Right pediatric wrist radiograph · AP projection · 7.3y M:
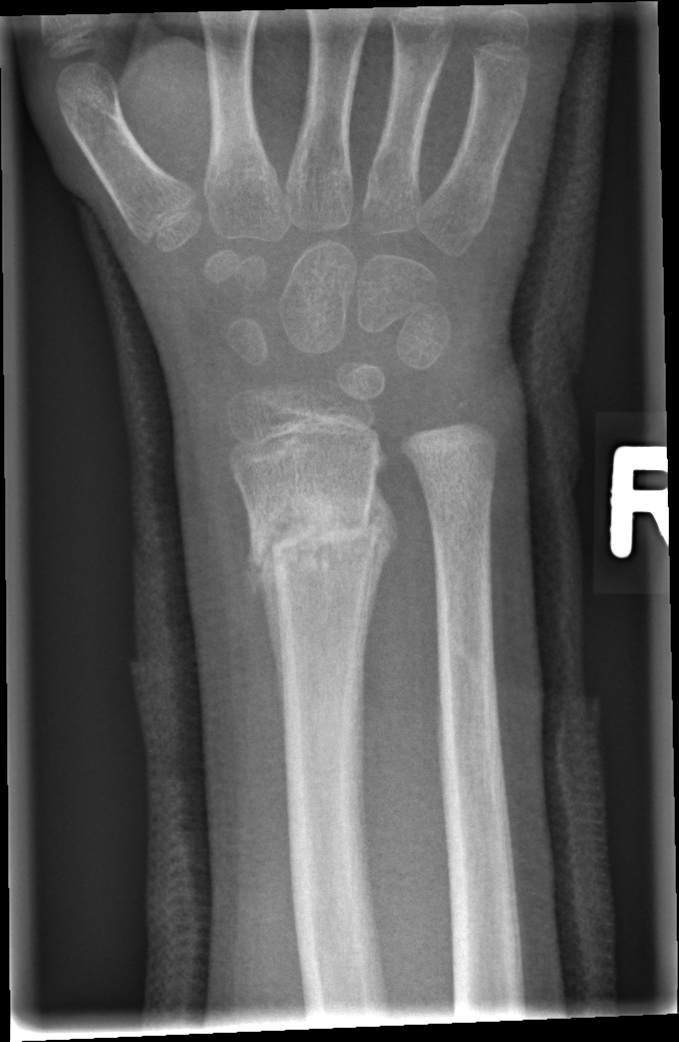

AO code 23r-M/3.1; 23u-M/2.1. Reduced bone mineral density. One fracture at (left=248, top=488, right=384, bottom=585). Periosteal thickening: (left=353, top=492, right=400, bottom=694) (left=256, top=544, right=282, bottom=690).